PA view, L wrist XR, presentation radiograph, image size 575x988 — 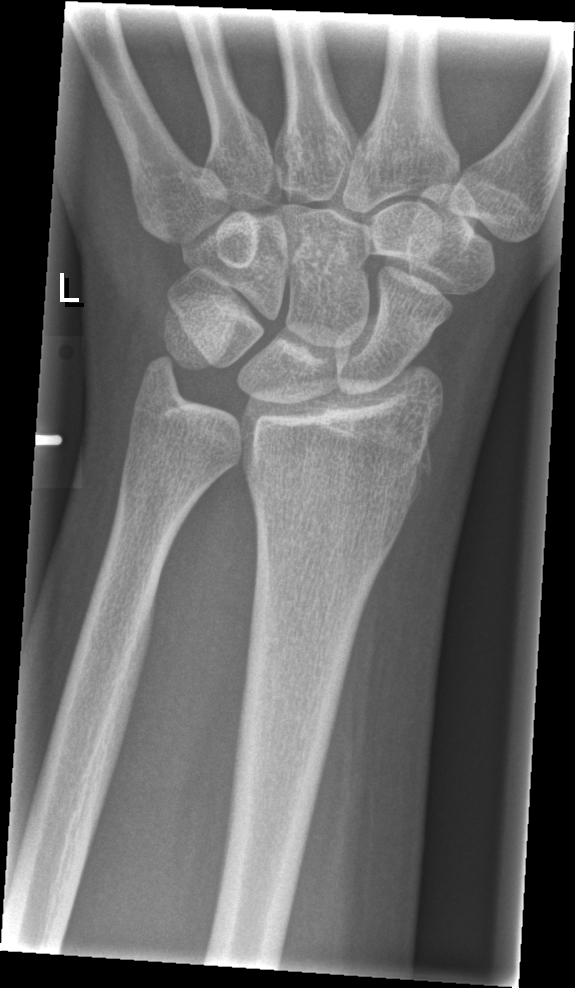 * No Fx annotated.